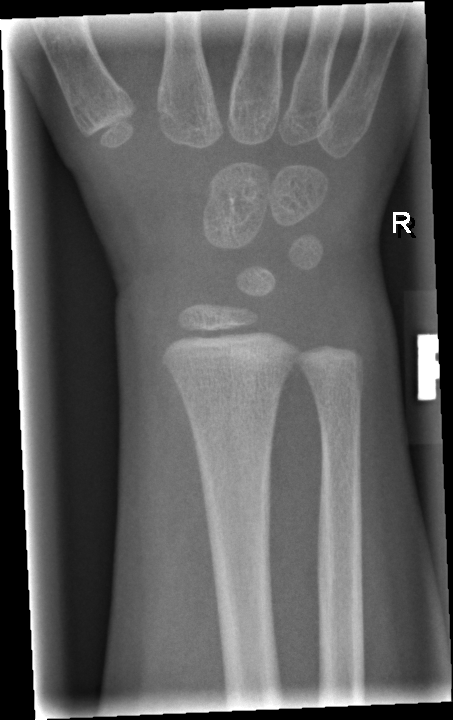 Right plain radiograph of the wrist, PA view, detector: Siemens.
{"fracture": "none labeled"}